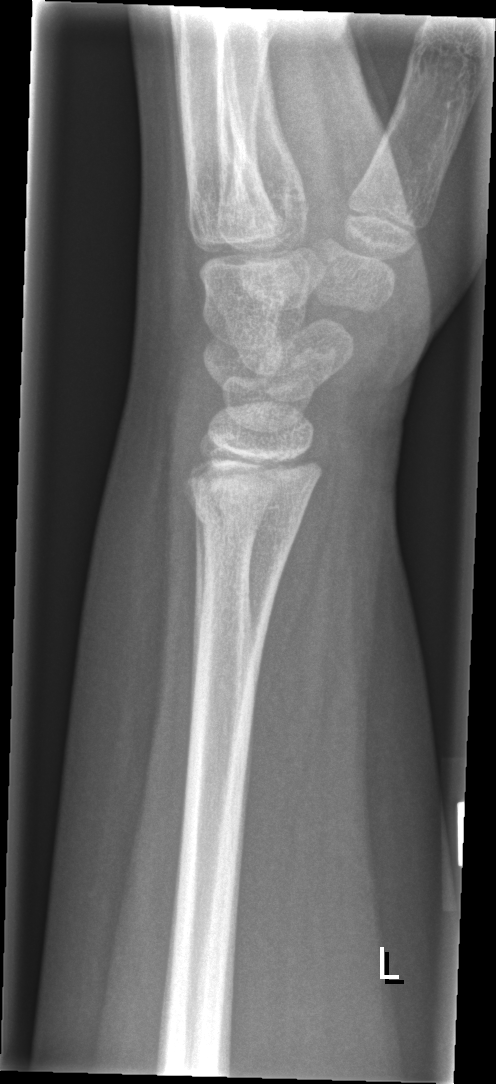

L plain radiograph of the wrist · lateral · index exam:
- Bone fracture: (181, 474, 311, 554).